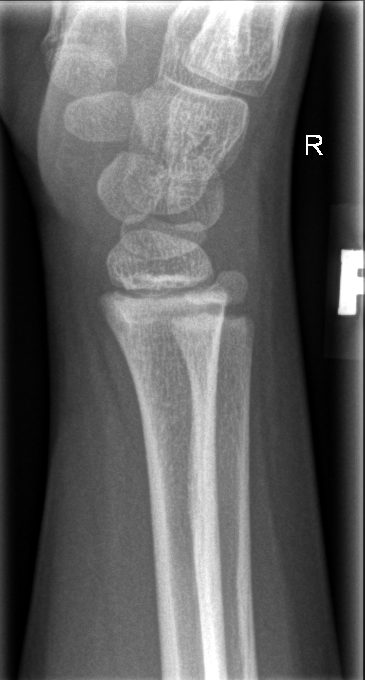
Lat projection | Rt wrist X-ray | boy, 9.7 yo:
{
  "fracture": "none labeled"
}